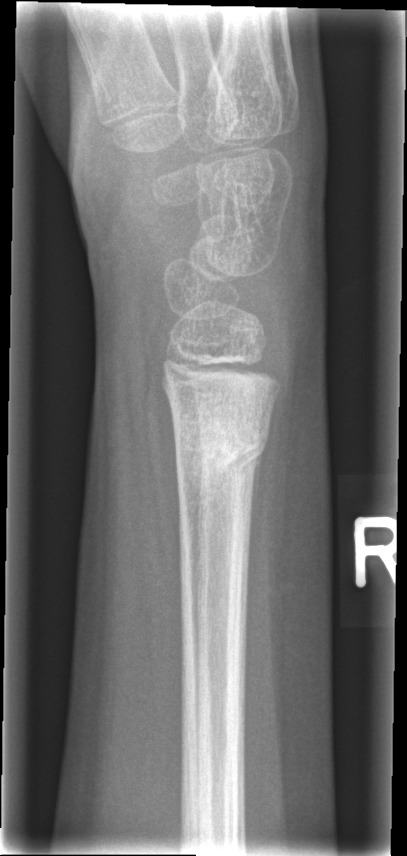
R pediatric wrist radiograph | lat | 407x856.
Bone fracture: <169,410>-<274,497>
AO code: 23-M/3.1